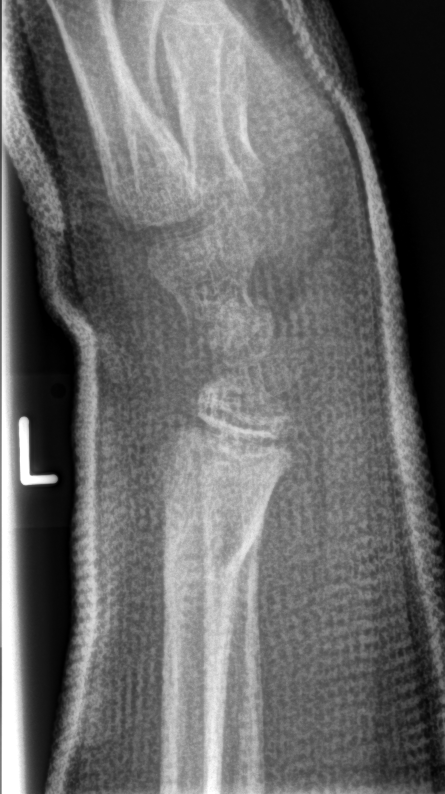

L wrist radiograph; lat; follow-up study; imaged through cast; acquired on Siemens.
- Coordinates are [x1, y1, x2, y2] in image pixels.
- Bone fracture: [154, 518, 263, 596].
- AO/OTA classification: 23r-M/2.1.